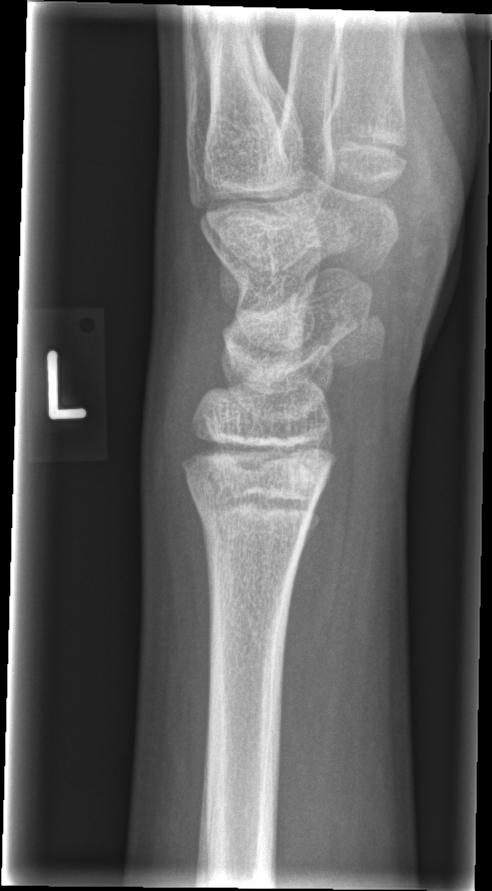 Lat projection · L wrist XR · pediatric patient (boy, age 13.2) —
Q: Any soft-tissue swelling?
A: Soft tissue abnormality identified at bbox(139, 311, 223, 568)
Q: Is there a fracture?
A: Bone fracture: bbox(186, 476, 317, 557)